L plain radiograph of the wrist, lat —

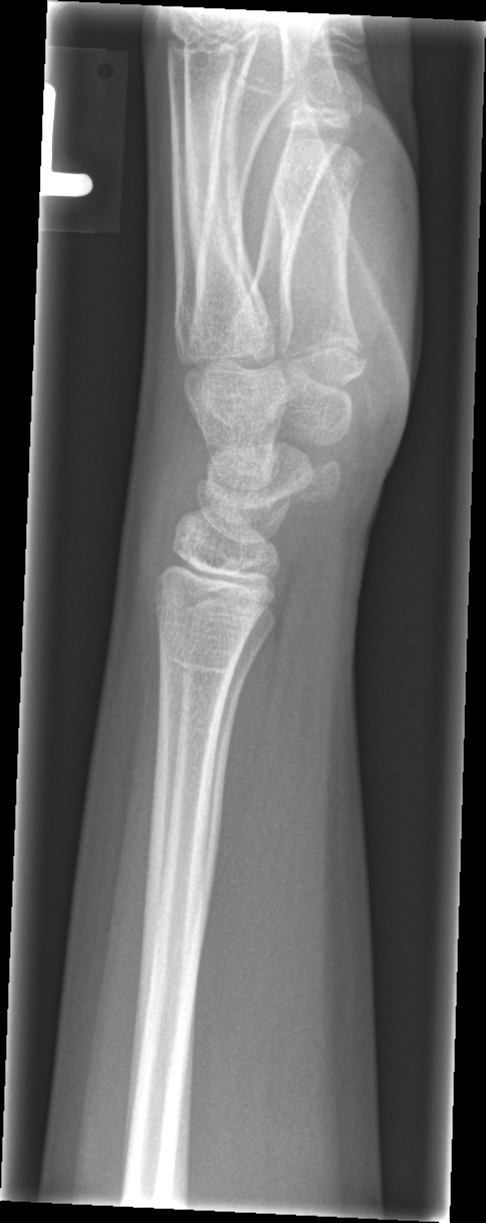

No fracture annotation.